R wrist plain film; PA:

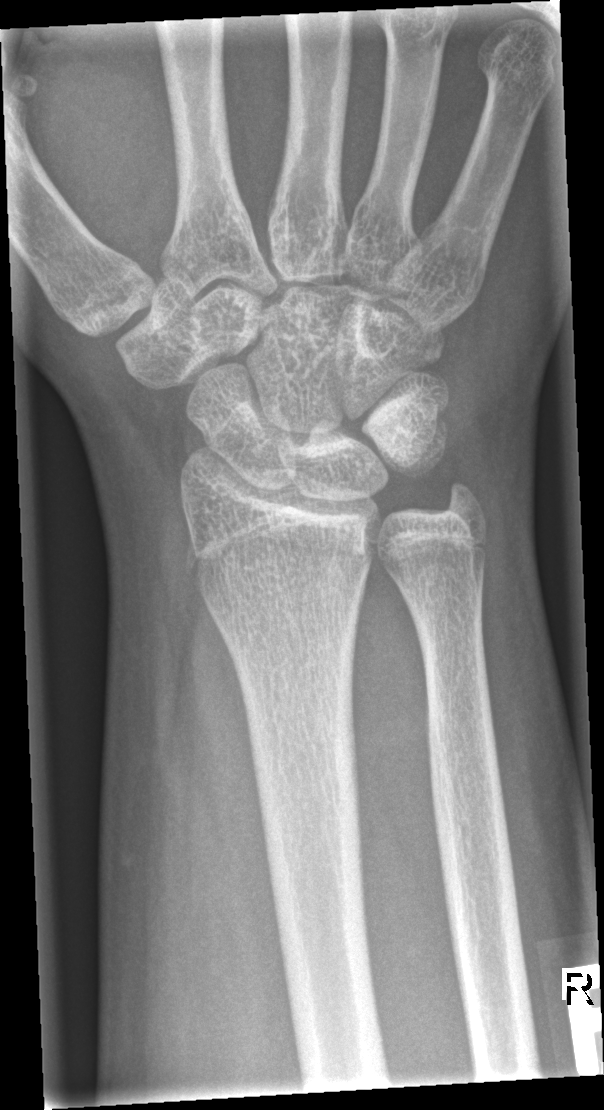 Findings: No Fx annotated.